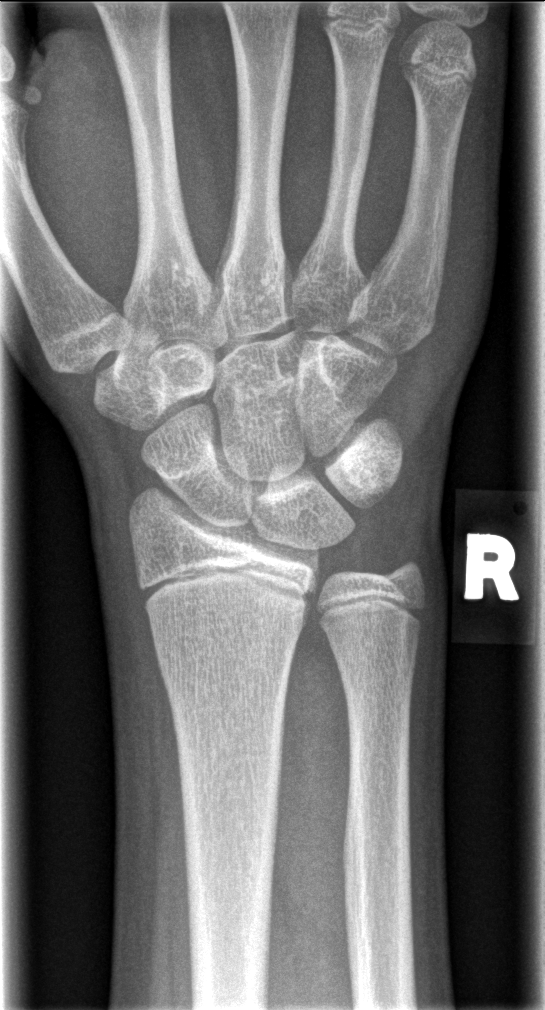

Rt plain radiograph of the wrist; PA; presentation radiograph
Fx: none labeled